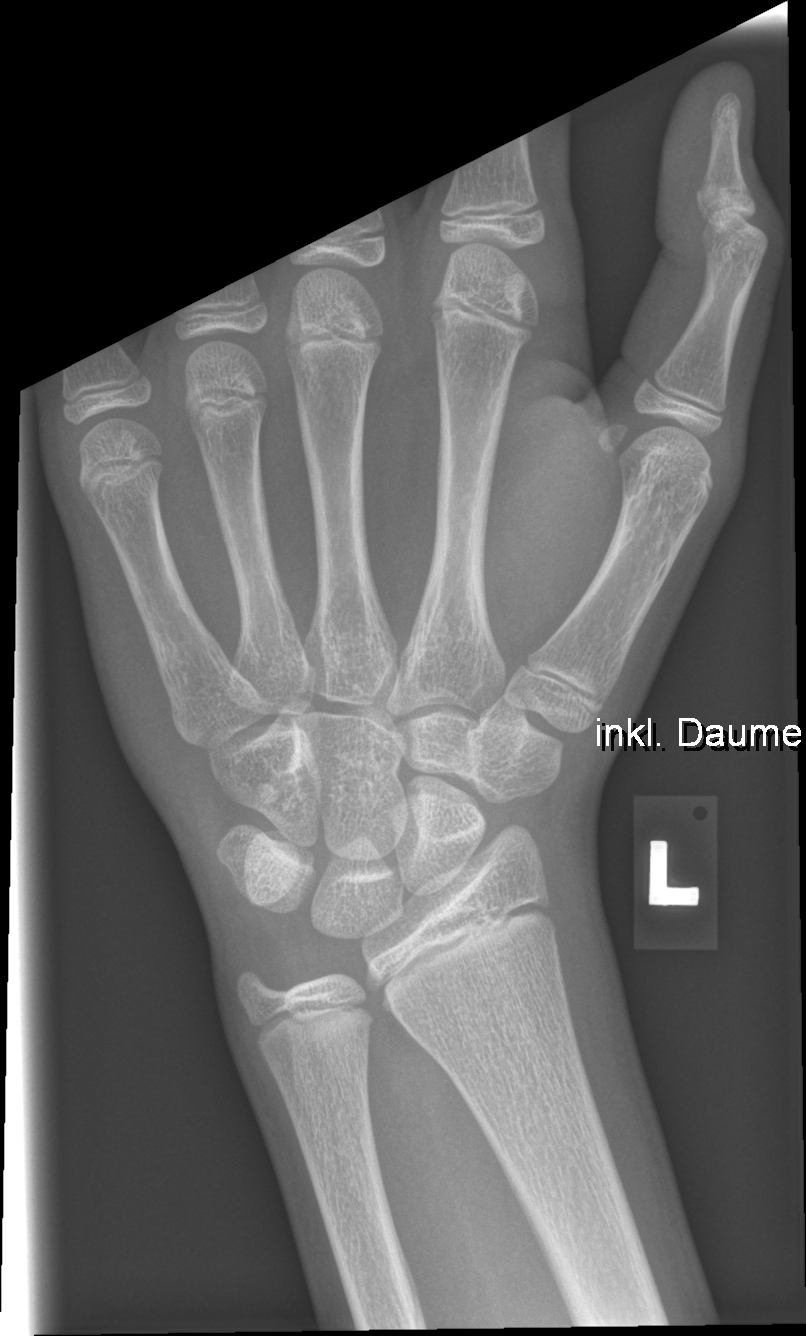

L wrist X-ray · PA/AP · 11.3y F · initial study · image 116.1 mm wide:
• No fracture labeled.